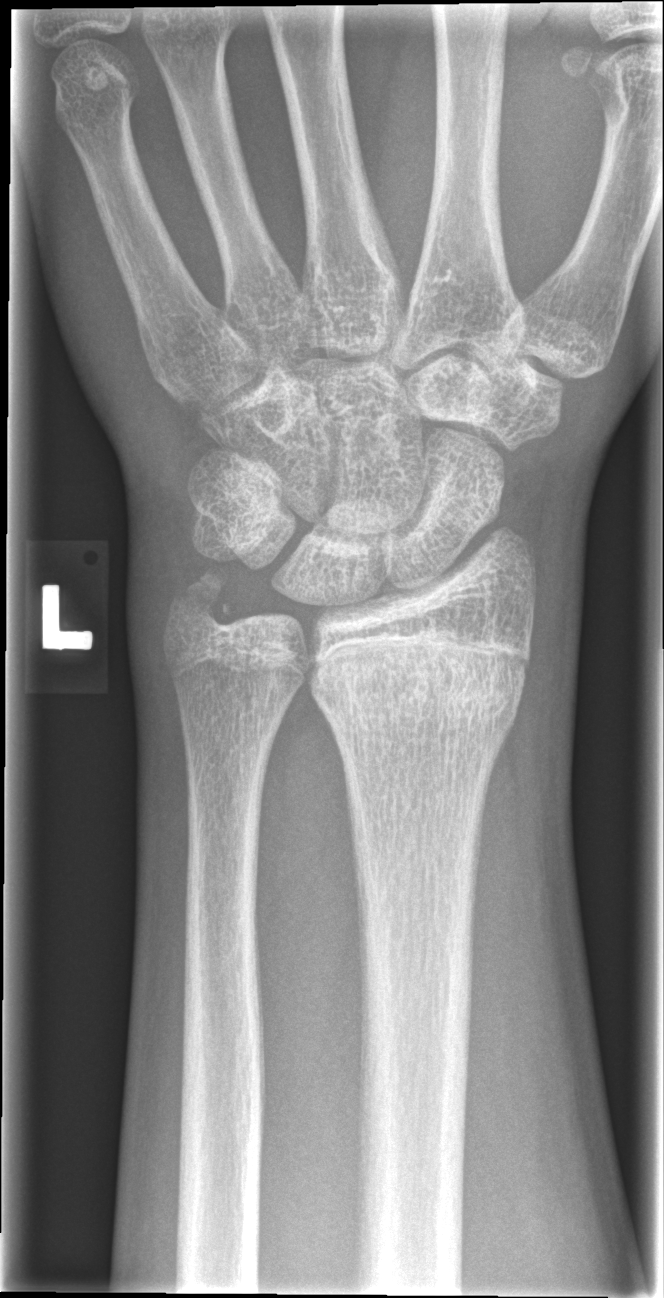
PA projection · Lt wrist X-ray · pediatric patient (male, age 17.2) · follow-up study.
Bone fracture = 2 @ [309, 659, 525, 739], [165, 568, 241, 633]
Osteopenia = present
AO code = 23r-M/2.1; 23u-E/7